PA; Rt wrist XR; boy, 10.8 yo 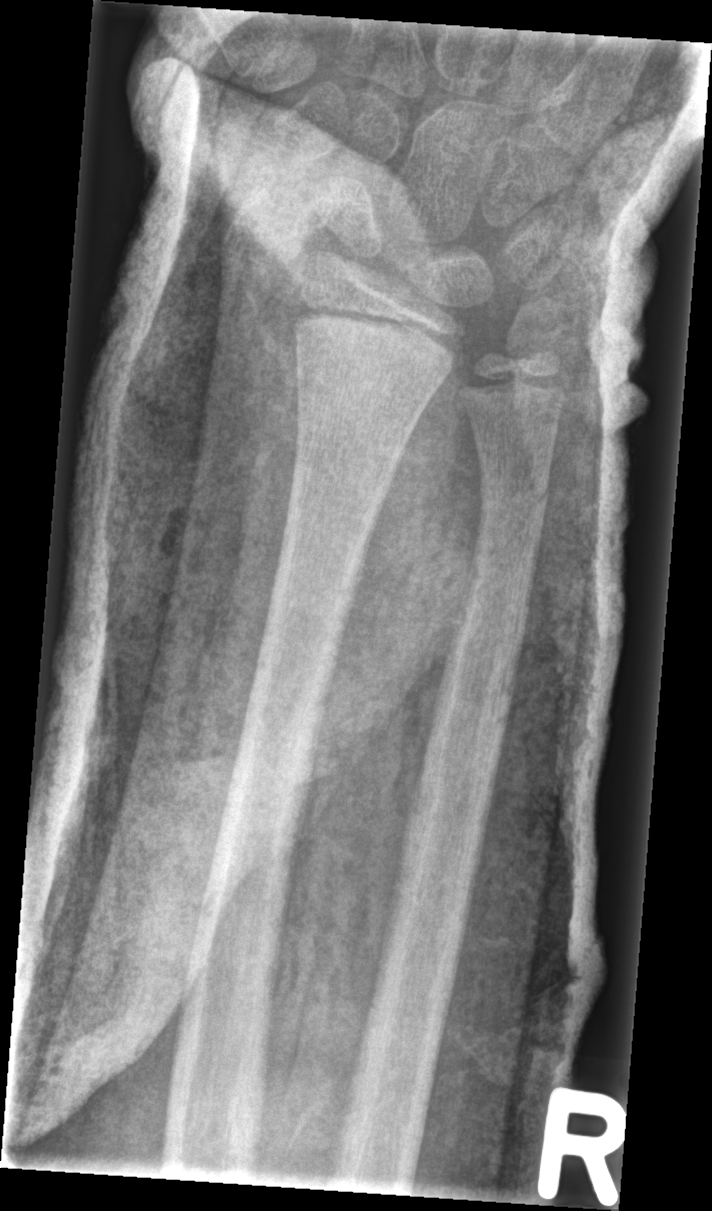 (pixel coordinates, top-left origin, xyxy)
Fx = bbox(471, 468, 554, 555)